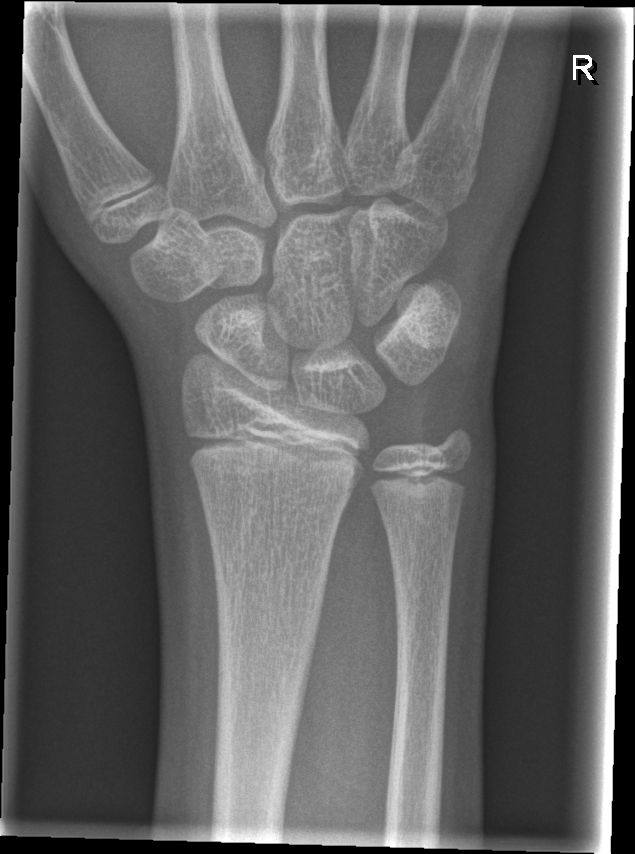

Frontal; R wrist plain film; age 12.1 y, girl; image width 91.4 mm:
No fracture bounding box.